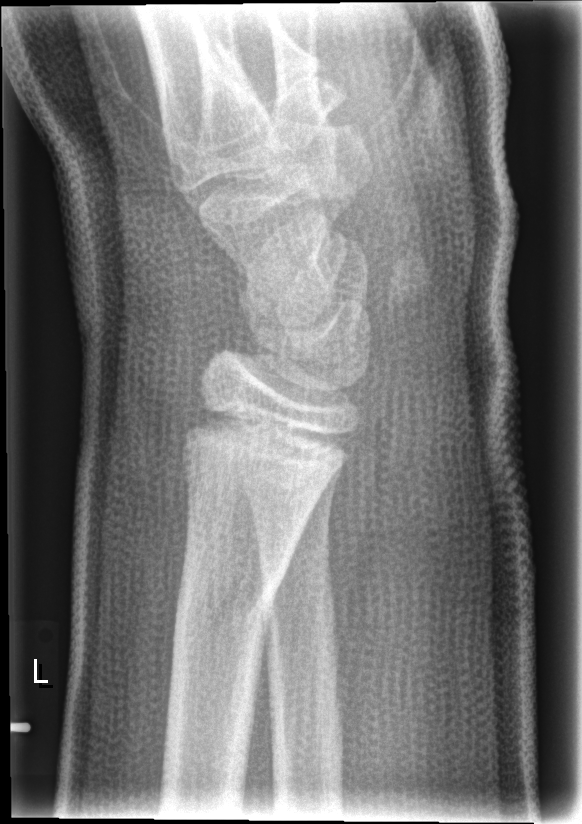

Lat projection · L wrist XR · subsequent exam · in cast · acquired on Siemens:
(pixel coordinates, top-left origin, xyxy)
bone fracture = 1 @ [x1=167, y1=568, x2=290, y2=655]
AO code = 23r-M/3.1